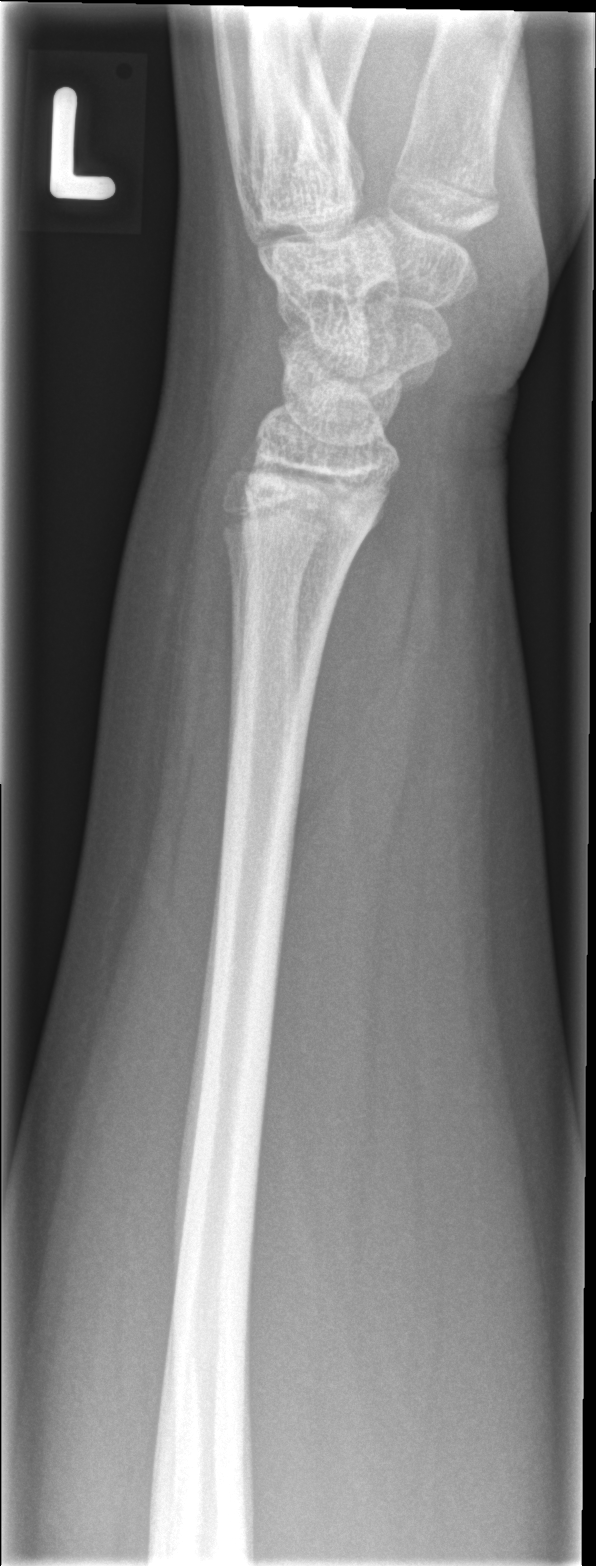

Lateral view · left wrist plain film · 12.8y M
Fracture: none labeled.
Pronator sign identified at <299,474>-<422,859>.